Lat view · L wrist XR · 16y M · presentation radiograph · acquired on Siemens · image width 62.8 mm —

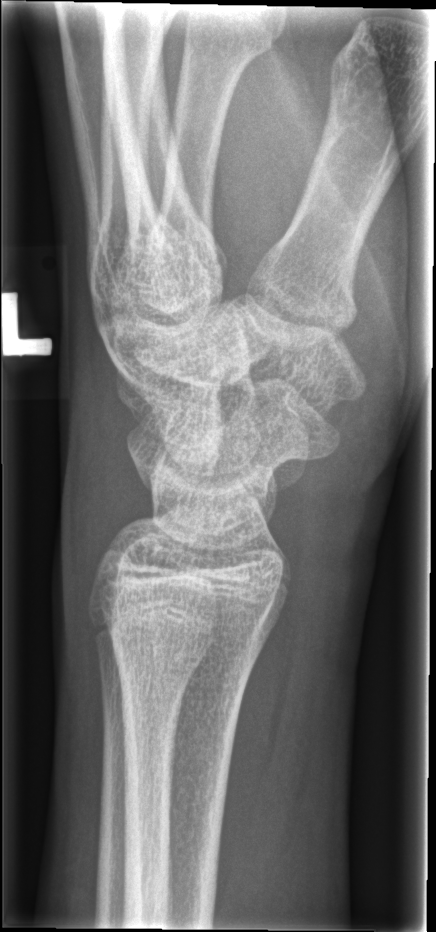

FINDINGS — No fracture bounding box.